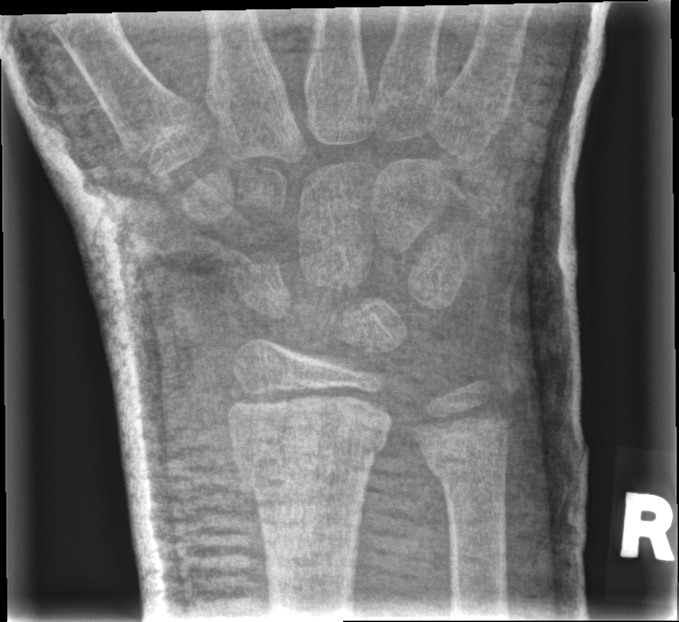 Right wrist X-ray | frontal projection | follow-up study
Bounding boxes in image-pixel xyxy. AO code 23r-E/2.1; 23u-M/2.1. Bone fracture: 220 386 395 500; 417 435 514 494.